L pediatric wrist radiograph; frontal view; index exam; detector: Siemens. 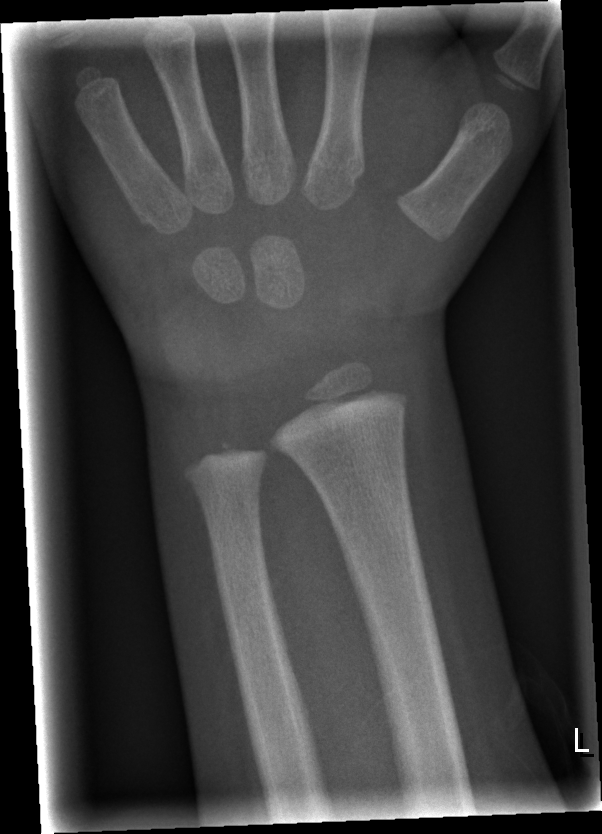

fracture: none labeled